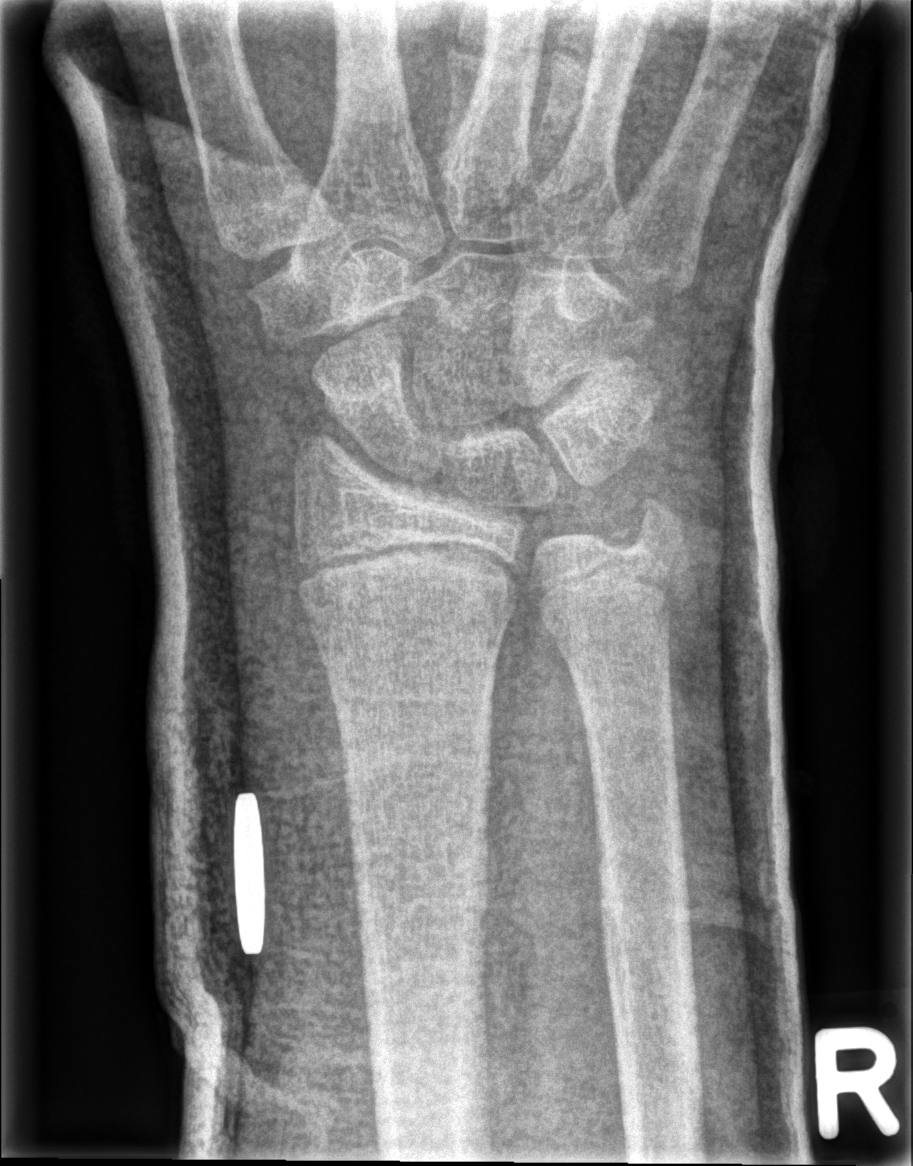 Posteroanterior view; Rt pediatric wrist radiograph; 15.2y M; cast present:
FINDINGS: (boxes as x1,y1,x2,y2 (top-left / bottom-right, pixel units)) One fracture at [x1=598, y1=493, x2=685, y2=557]. Hardware — [x1=233, y1=795, x2=269, y2=949].